Lateral · left wrist plain film · 0.7-year-old female — 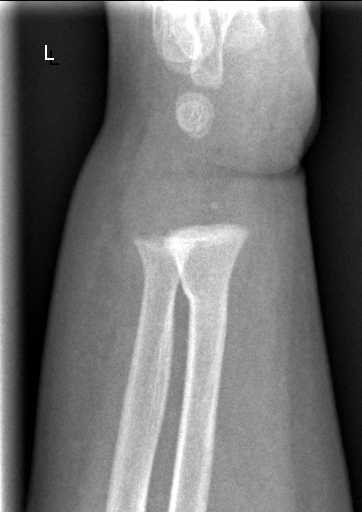

{"_coords": "bounding boxes in image-pixel xyxy", "ao": "23r-M/2.1", "fracture": "1 @ [x1=179, y1=271, x2=233, y2=322]"}